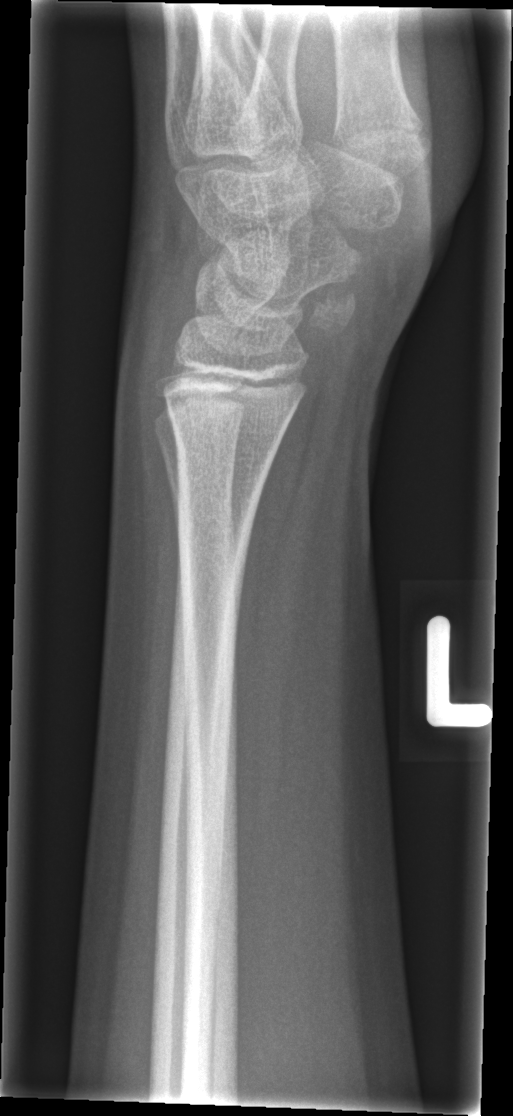 Lat view · Lt wrist XR · 11.8y M:
bone fracture = <163,384>-<295,469>